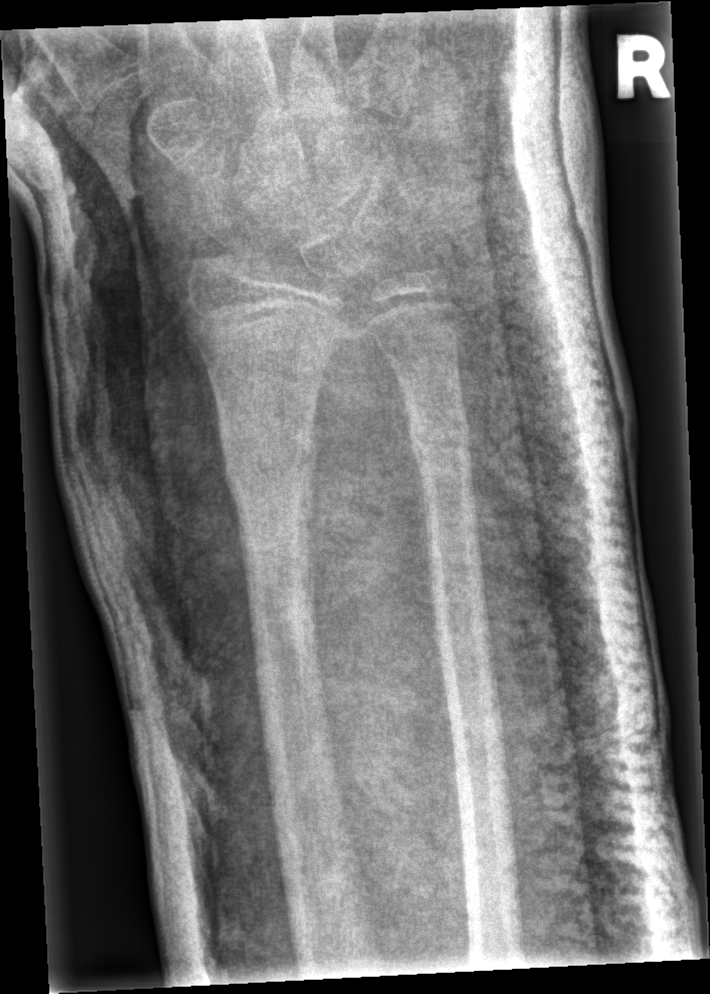
Posteroanterior; R wrist plain film; pediatric patient (female, age 10.5); in cast.
Bounding boxes in image-pixel xyxy.
Fracture: [x1=210, y1=396, x2=325, y2=499], [x1=403, y1=406, x2=477, y2=479].